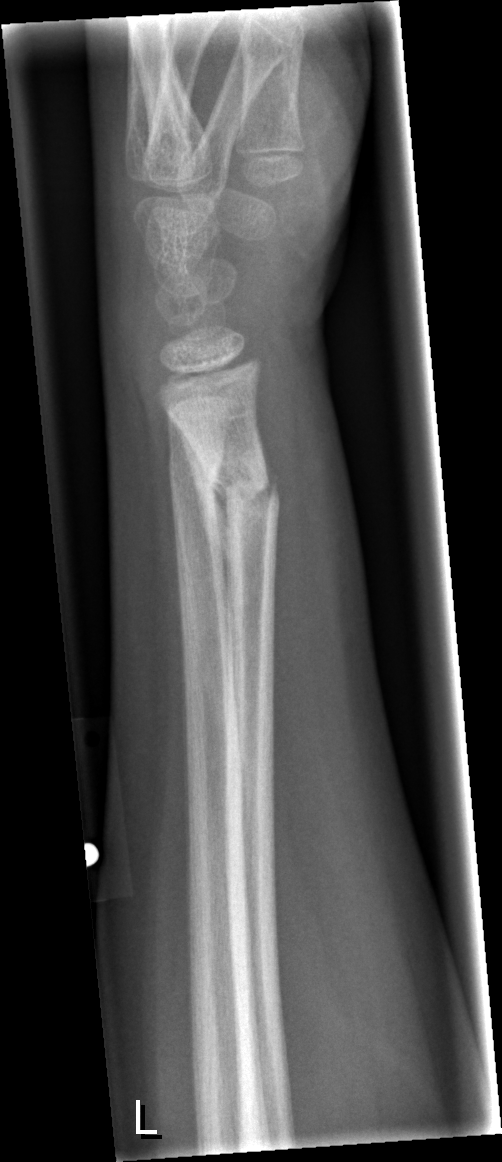 Lateral projection, L wrist XR, subsequent exam
Fx = bbox(195, 462, 284, 535)